Frontal projection; right wrist plain film; age 11.8 y, boy; initial study; acquired on Siemens; image size 926x906 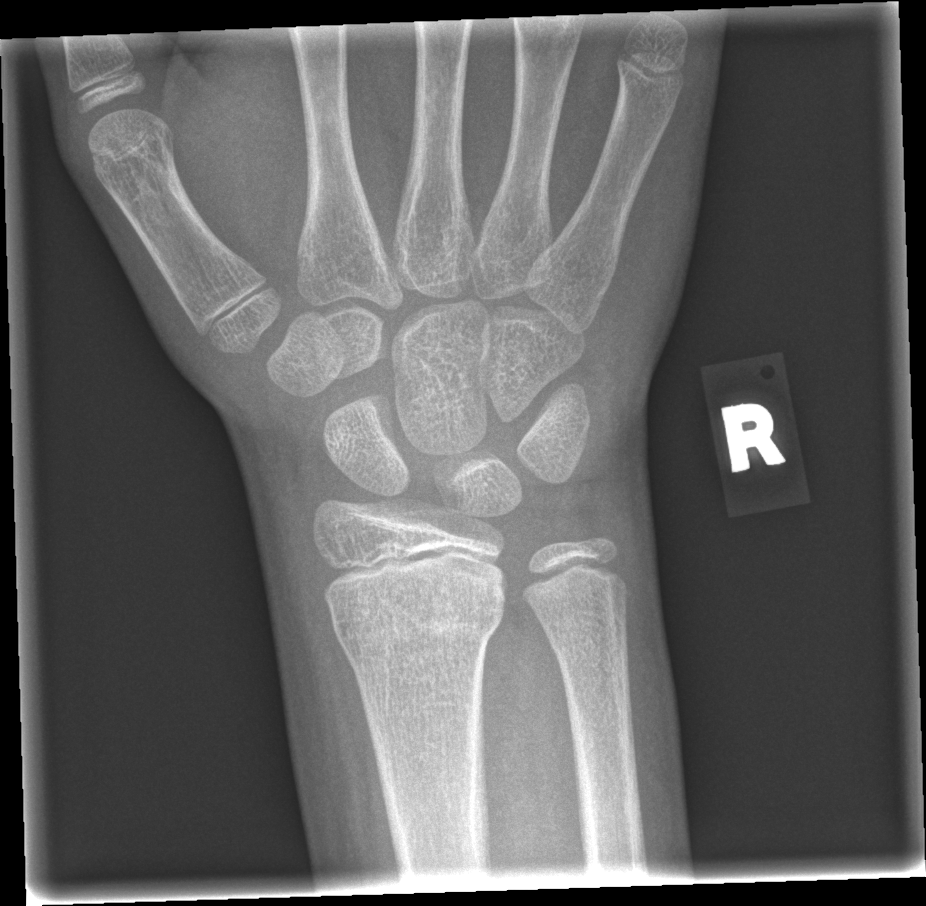

Bone fracture — [x1=331, y1=594, x2=510, y2=667].